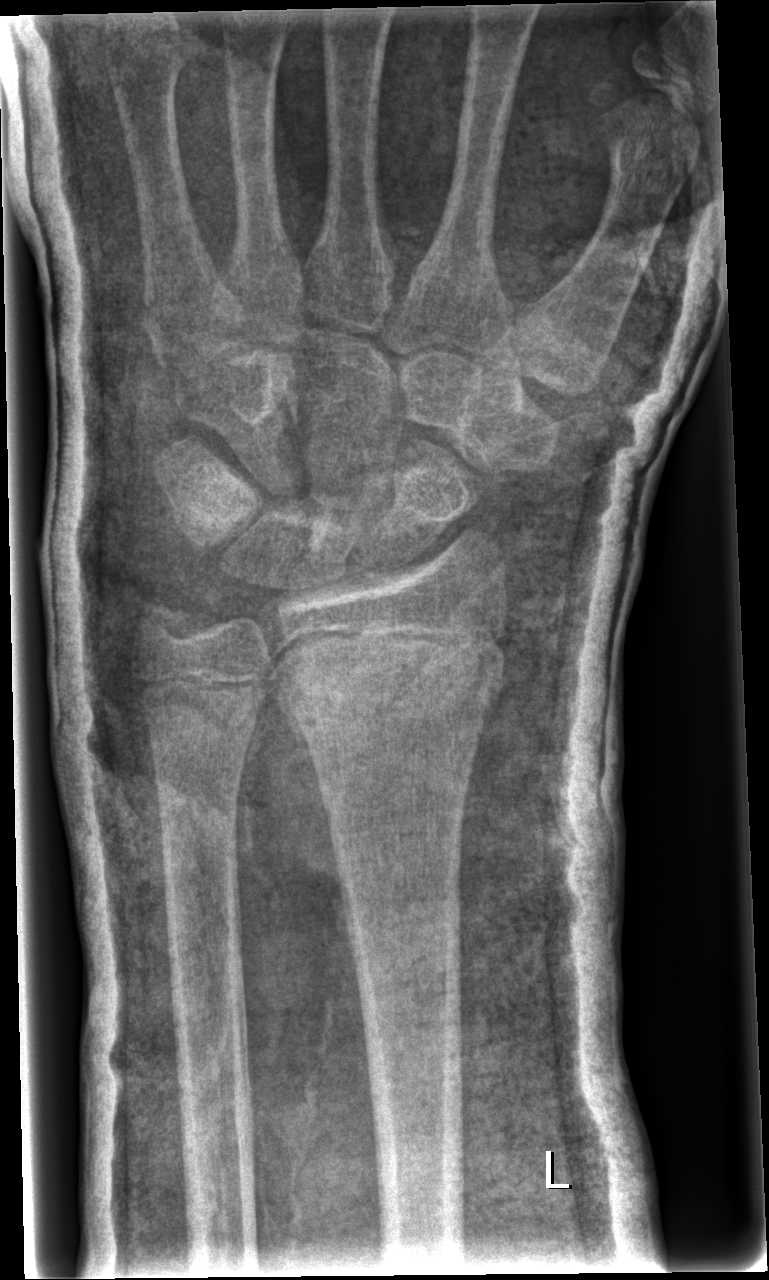 Left wrist X-ray | posteroanterior projection | age 14.8 y, boy | acquired on Siemens:
(coordinates are [x1, y1, x2, y2] in image pixels)
Q: What is the AO/OTA classification?
A: Fracture classified AO/OTA 23r-E/2.1; 23u-E/7
Q: Fracture present?
A: Bone fracture identified at (left=281, top=624, right=505, bottom=728) (left=126, top=595, right=200, bottom=662)